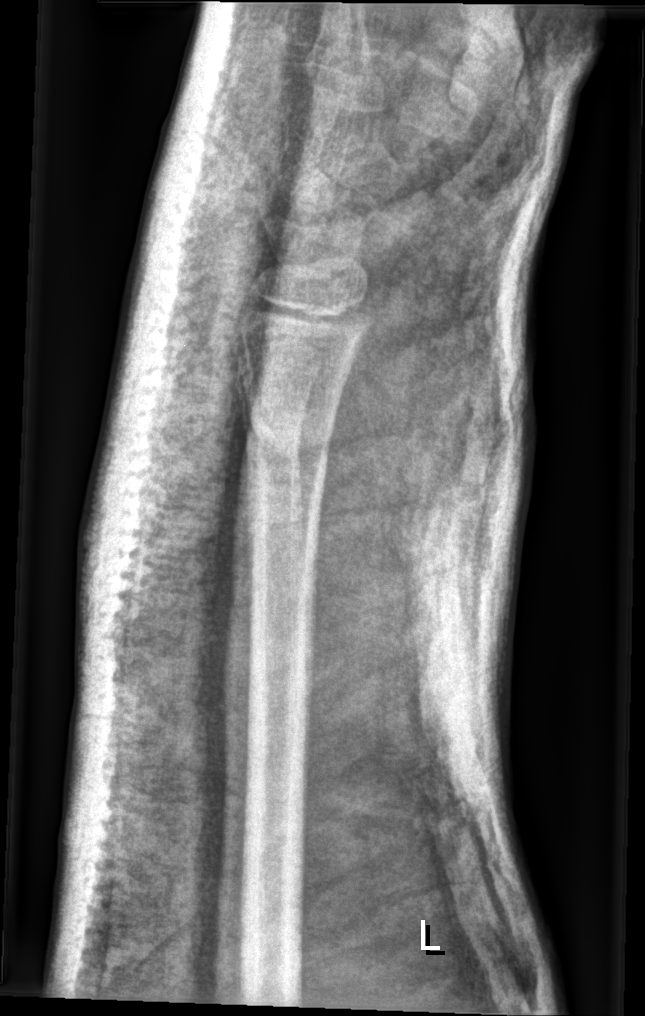
Left wrist plain film | lat projection | pediatric patient (boy, age 9.9) | follow-up | cast in situ.
FINDINGS — AO/OTA classification: 23r-M/3.1; 23u-M/2.1. Bone fracture: bbox(236, 385, 341, 472).